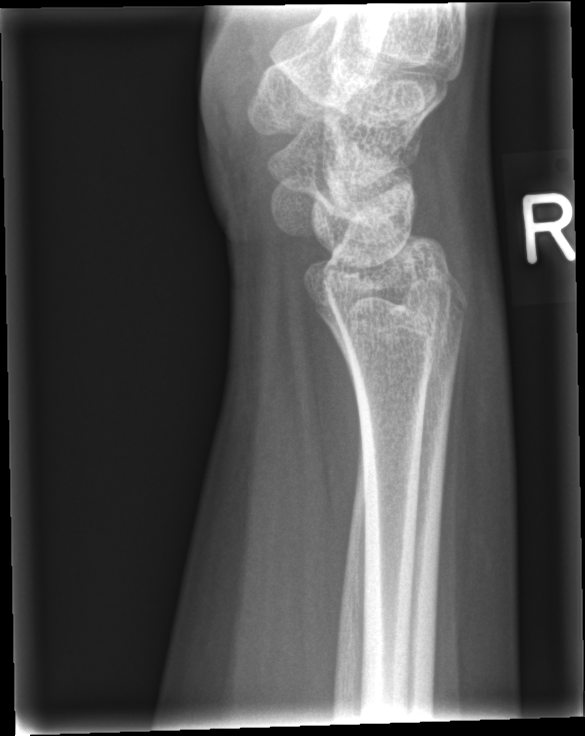 R wrist XR | lat view | pediatric patient (girl, age 16)
bone fracture = none labeled